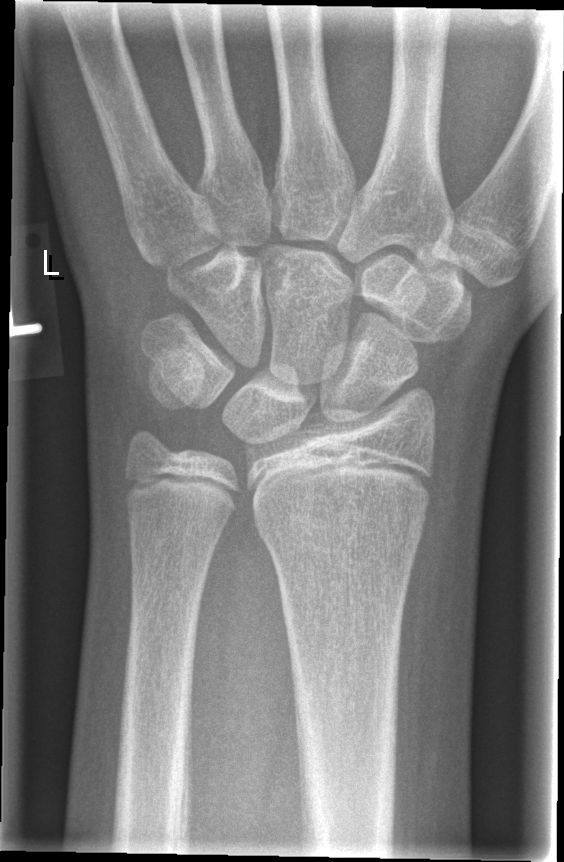

Lt wrist plain film | PA projection | acquired on Siemens | 564 by 862 pixels
AO classification = 23r-M/2.1
Fx = present but not clearly seen in this view